L wrist radiograph | lat | pediatric patient (male, age 9.4).

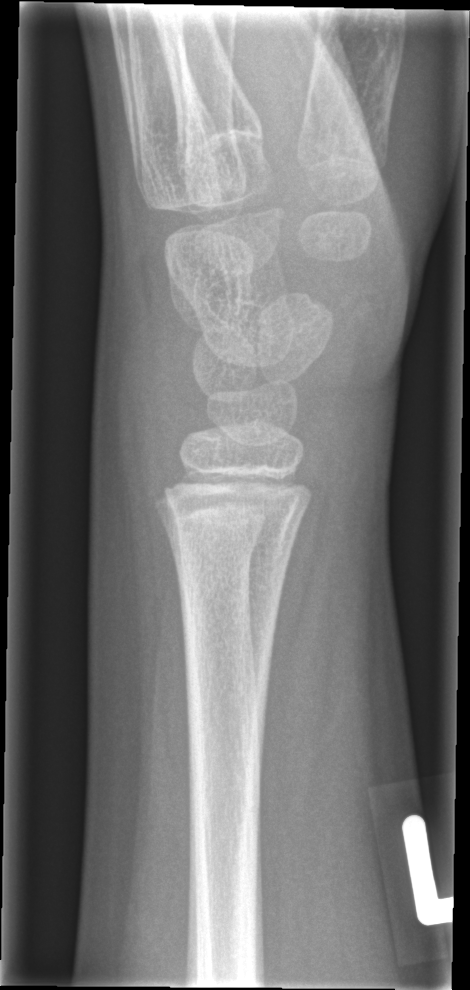

Boxes as x1,y1,x2,y2 (top-left / bottom-right, pixel units). Fracture — 157,487,306,546. AO code 23r-M/2.1.